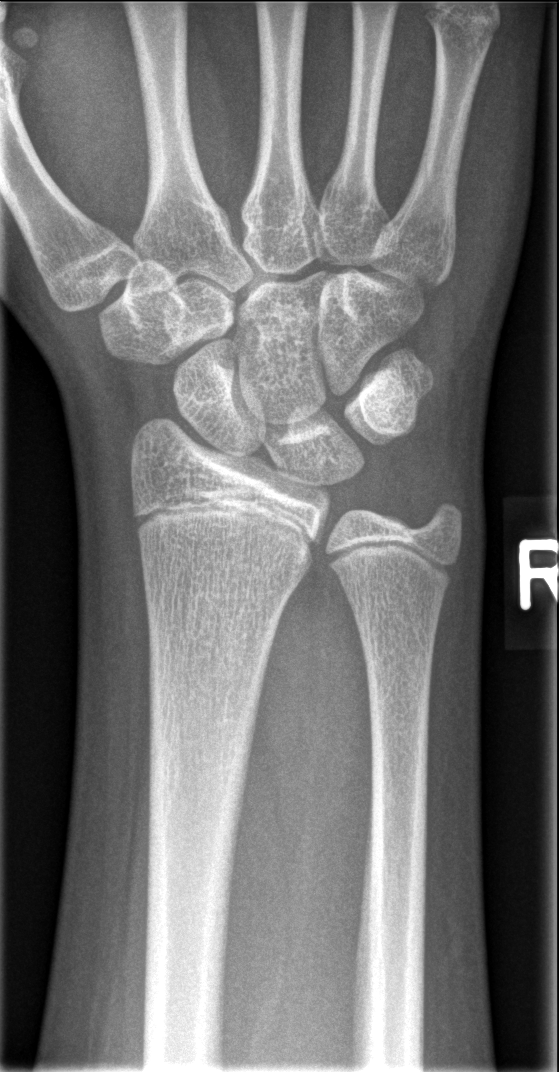 Frontal · right plain radiograph of the wrist · 12.5y F · initial study.
* No fracture bounding box.